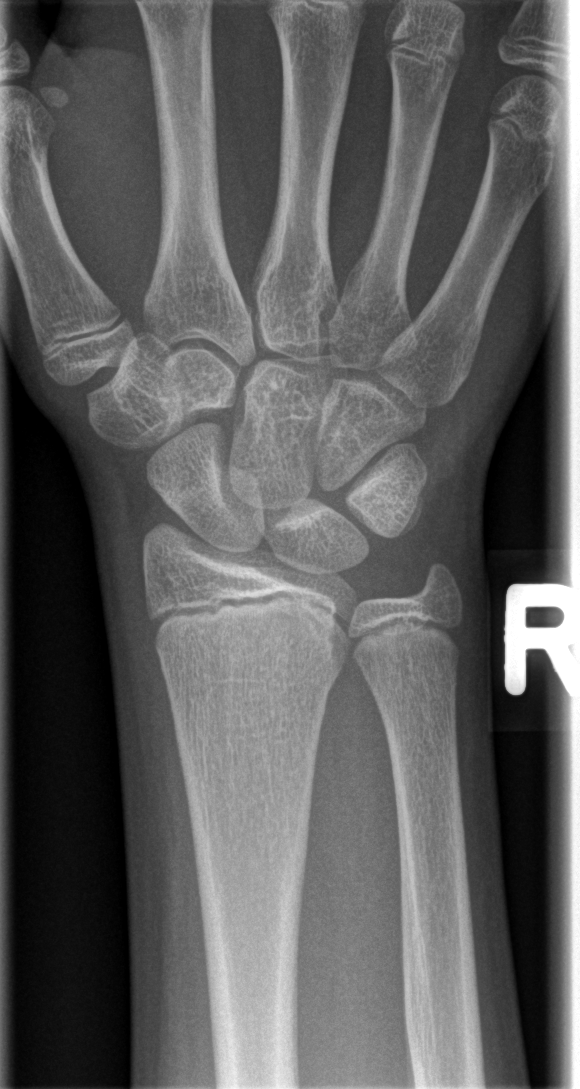
R wrist XR, frontal projection —
AO code: 23r-M/2.1
Fx: present but not clearly seen in this view